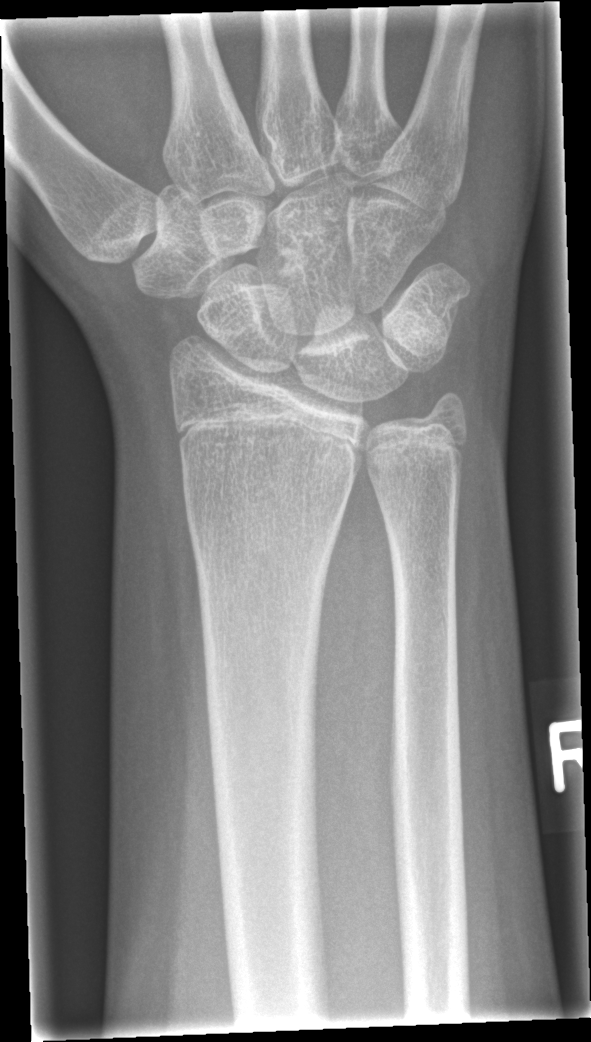
Rt wrist plain film | PA view | image width 85.1 mm
FINDINGS — No Fx annotated.